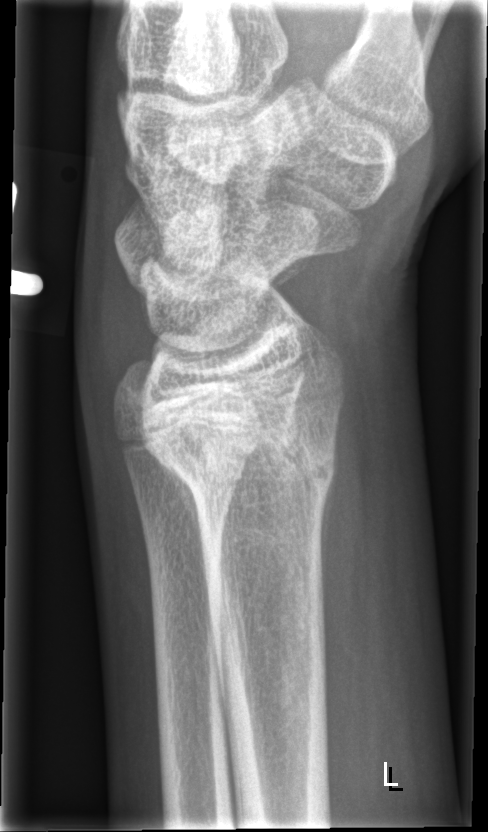 Lat; Lt pediatric wrist radiograph; pediatric patient (boy, age 17.4); acquired on Siemens; 488 x 832 px —
(coordinates are [x1, y1, x2, y2] in image pixels)
Q: Is there a fracture?
A: Fx identified at [x1=154, y1=415, x2=345, y2=513]
Q: Is there osteopenia?
A: Decreased bone density (osteopenia)
Q: AO code?
A: AO/OTA classification: 23r-M/3.1
Q: Any periosteal thickening?
A: Periosteal reaction — [x1=163, y1=463, x2=209, y2=564] [x1=318, y1=467, x2=339, y2=629]